L plain radiograph of the wrist, lat, presentation radiograph:
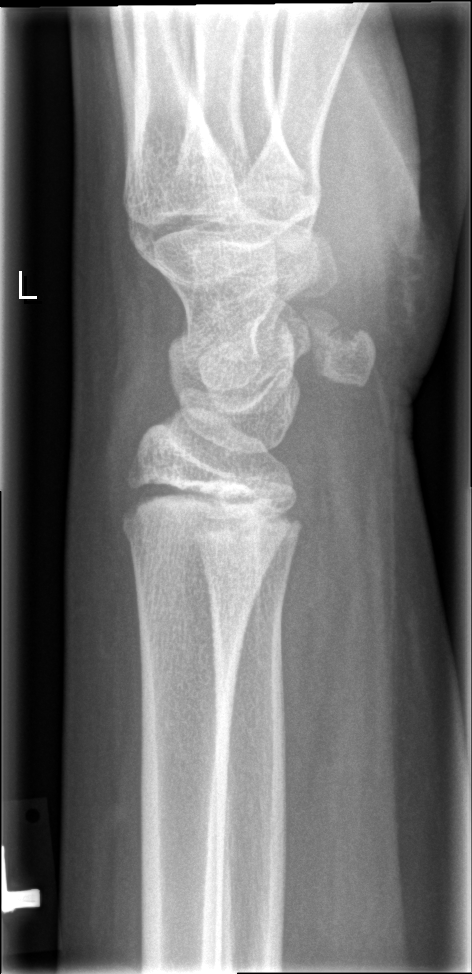

Q: Any fracture seen?
A: Fracture identified at [117, 507, 278, 568]
Q: What is the AO/OTA classification?
A: Fracture classified AO/OTA 23r-M/2.1